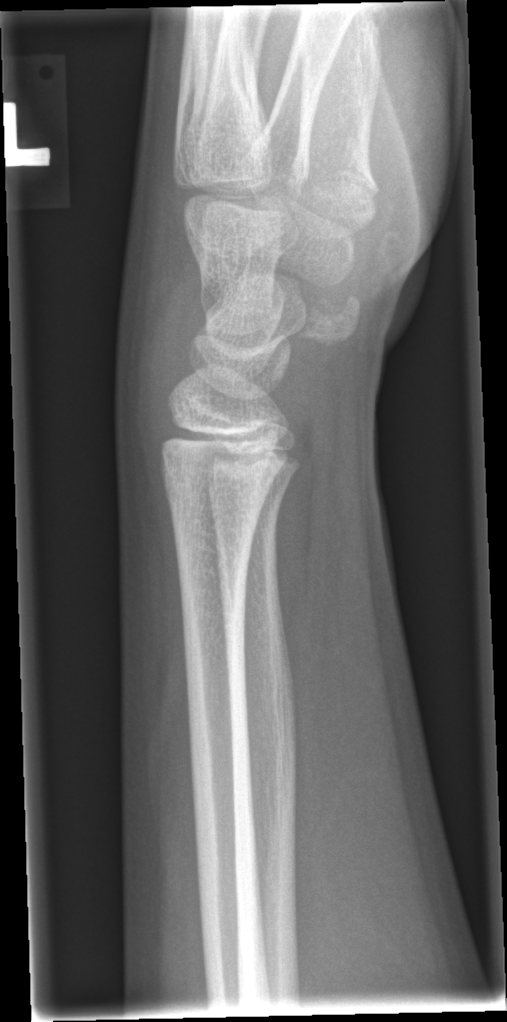 Lt plain radiograph of the wrist | lat projection | pediatric patient (boy, age 11.6):
Fracture: none labeled.